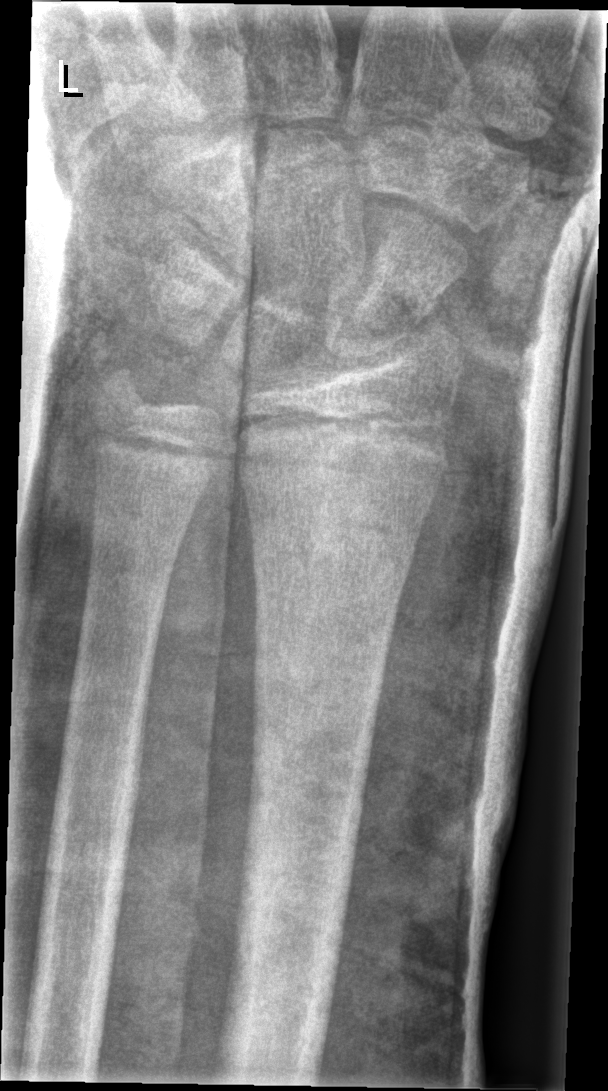

PA projection · Lt wrist radiograph · 13.3-year-old boy —
fracture: 1 @ [245, 518, 420, 618]
AO code: 23r-M/3.1; 23u-E/7